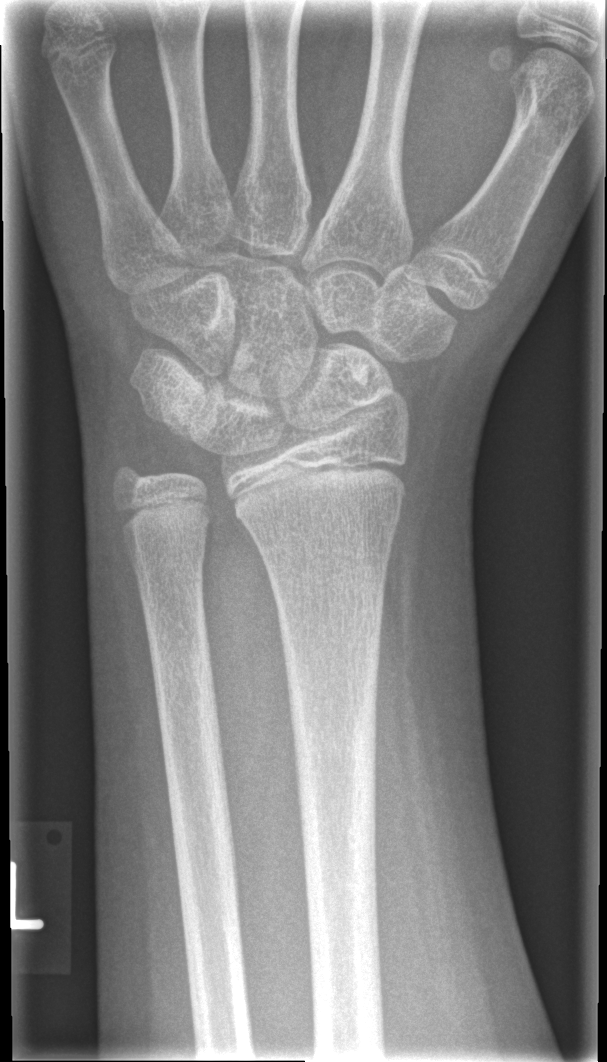

PA/AP; L wrist XR; age 11.4 y, female; acquired on Siemens; 607x1062.
(bounding boxes in image-pixel xyxy)
fracture: [144, 625, 222, 709]